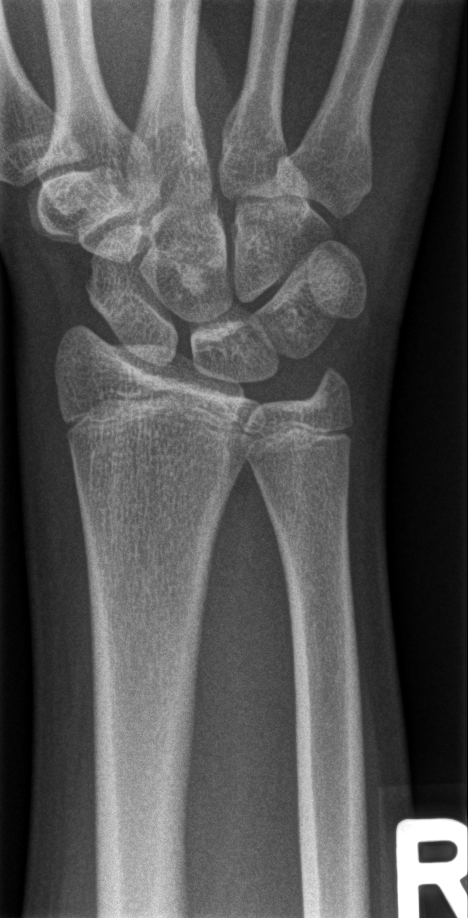
AP view, Rt pediatric wrist radiograph
{
  "fracture": "none labeled"
}